PA projection | L wrist plain film | initial study | acquired on Siemens

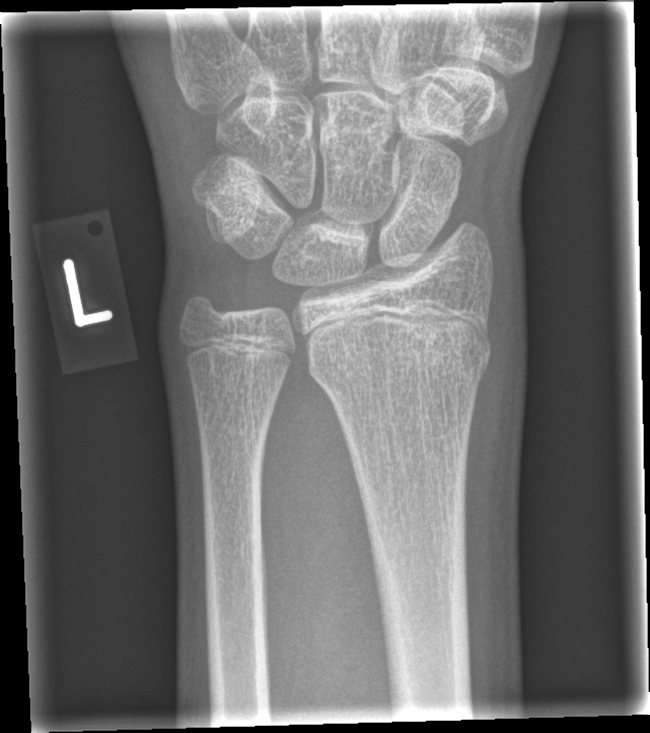
Boxes as x1,y1,x2,y2 (top-left / bottom-right, pixel units). Fx: present but not clearly seen in this view. Soft tissue abnormality — 482,208,530,437.